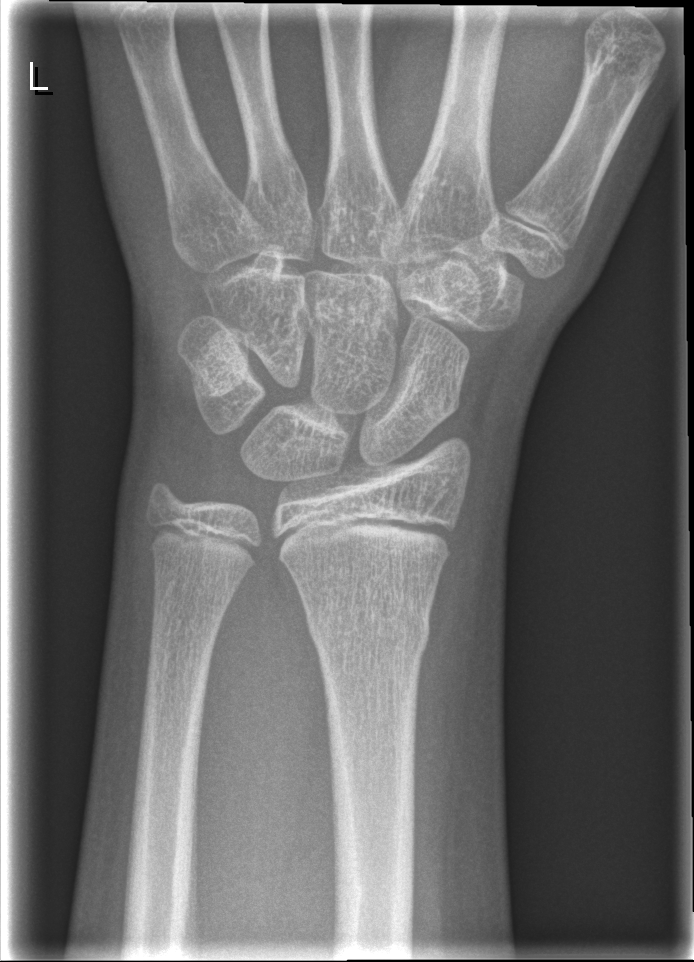 Lt wrist radiograph, PA projection, female, 10.5 yo, index exam, Siemens
(pixel coordinates, top-left origin, xyxy)
Q: AO code?
A: Fracture classified AO/OTA 23r-M/2.1
Q: Locate any fractures.
A: Bone fracture: bbox(302, 604, 432, 661)